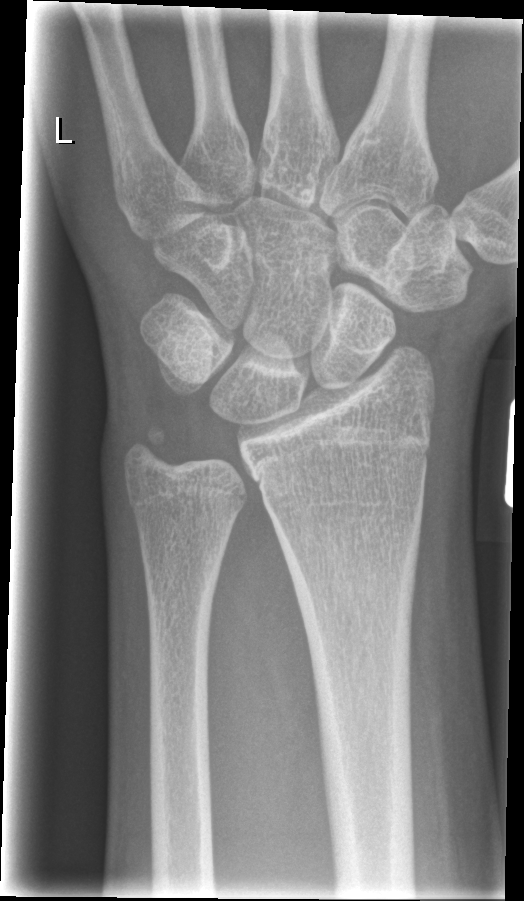

Lt wrist XR, PA view, 15.9-year-old girl —
Coordinates are [x1, y1, x2, y2] in image pixels. One bone fracture at 119,419,173,477.